Frontal projection; R wrist radiograph; in cast —

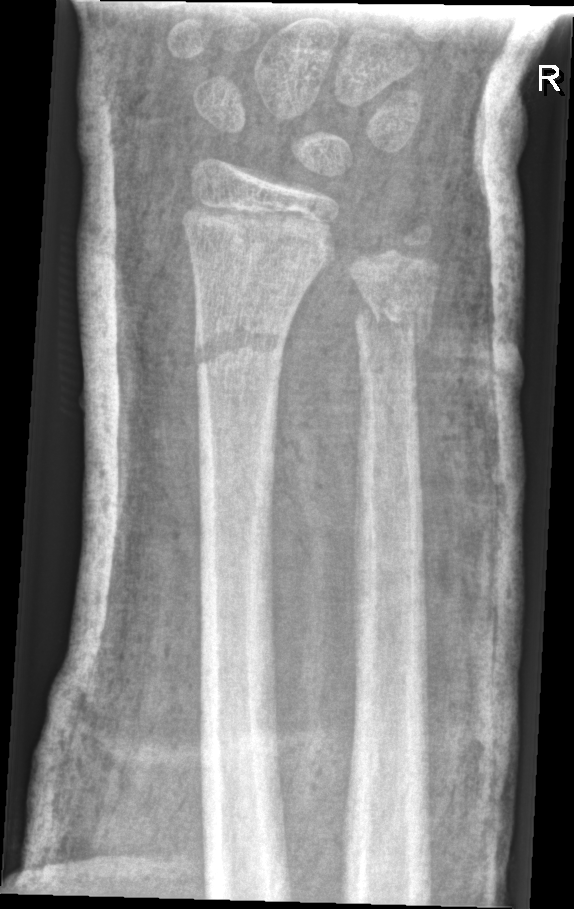
Q: What is the AO/OTA classification?
A: AO code 23-M/3.1
Q: Locate any fractures.
A: Bone fractures — [191, 302, 292, 381]; [351, 286, 433, 351]